Lat view · right wrist plain film · index exam · image width 42.5 mm · 295 by 700 pixels

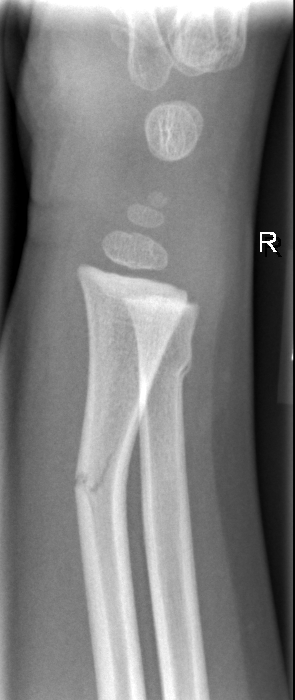

AO/OTA = 23r-M/3.1; 23u-M/2.1
Fx = (70, 444, 131, 513); (135, 342, 196, 389)